Left plain radiograph of the wrist | PA projection | follow-up study.

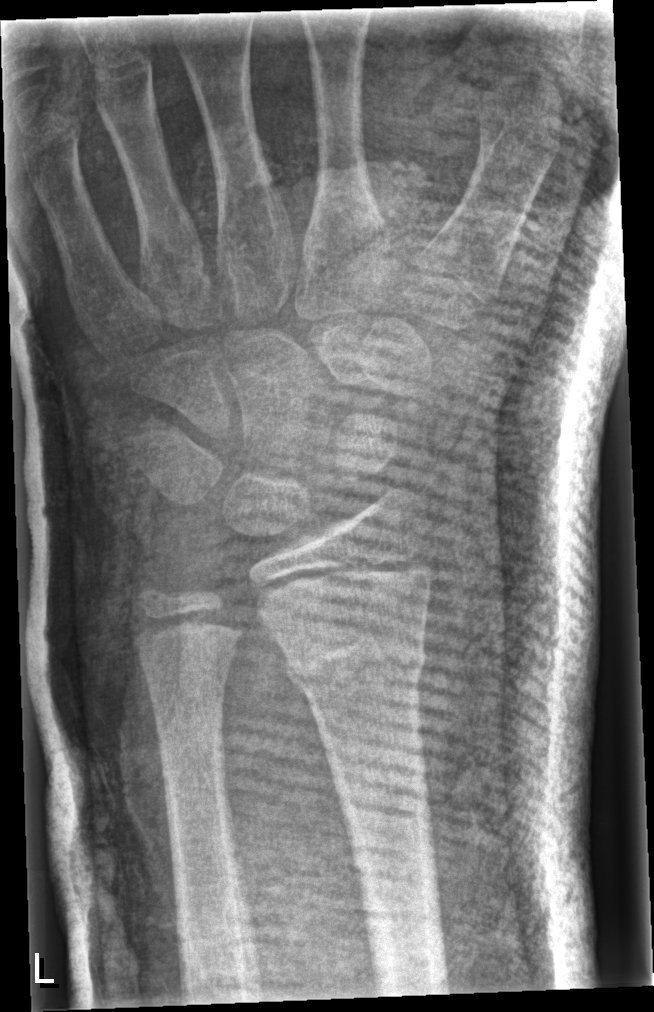

Q: AO code?
A: Fracture classified AO/OTA 23r-M/3.1
Q: Is there a fracture?
A: One Fx at 279 624 430 702